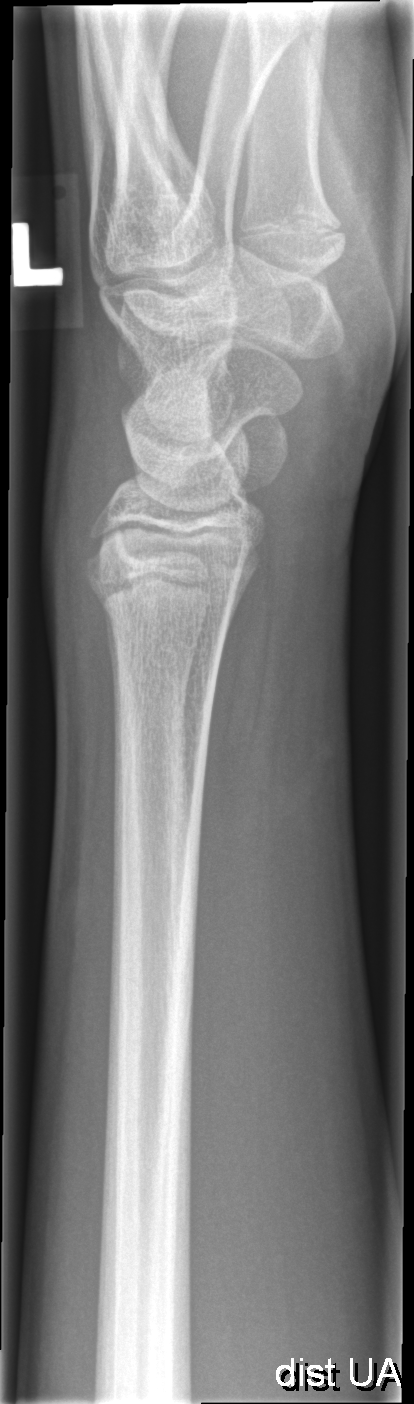 Lt wrist radiograph | lateral | initial study
Fx: <88,568>-<240,638>